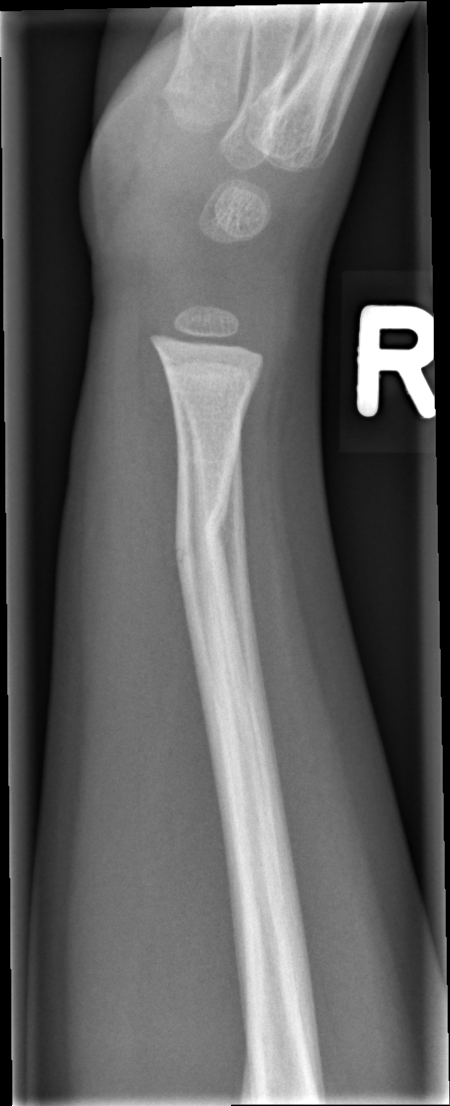

Lateral · right wrist plain film · initial study · acquired on Siemens · 450 by 1106 pixels.
FINDINGS — (bounding boxes in image-pixel xyxy) Bone fractures — 170 489 235 576
  172 377 254 427. AO code 22r-D/2.1; 23u-M/2.1.